PA/AP view, right wrist plain radiograph of the wrist, pediatric patient (girl, age 5.7), image width 69.4 mm, 482x966 —

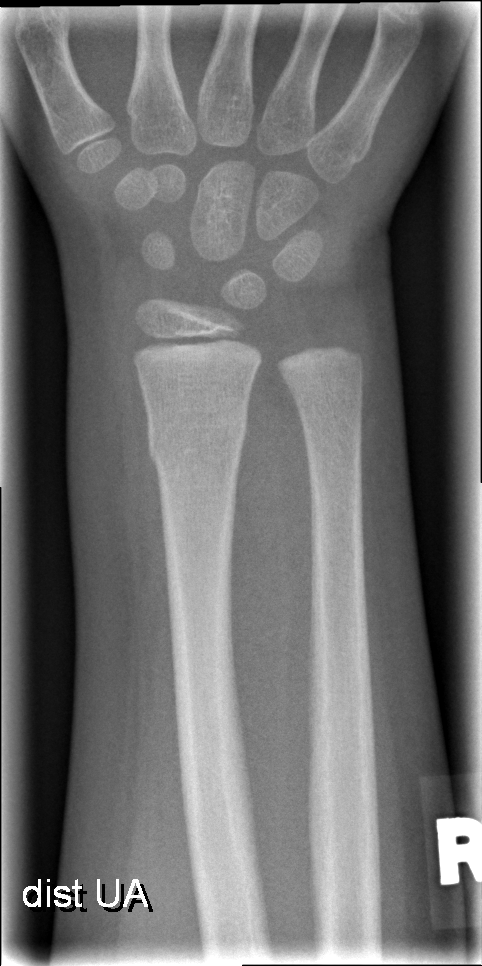

Fracture: <145,405>-<250,466>